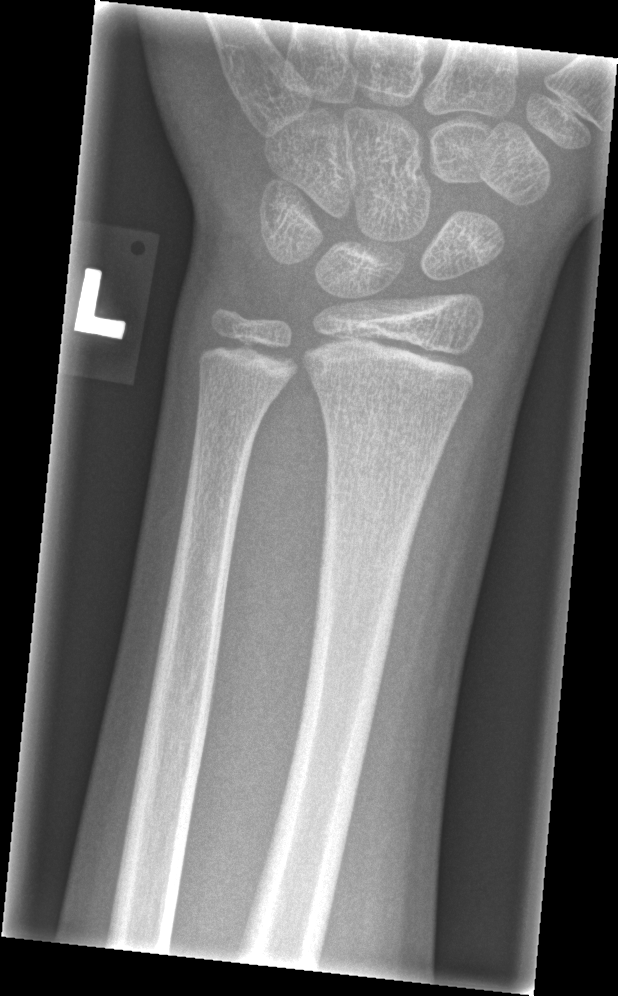
PA/AP view | left wrist radiograph —
AO/OTA: 23r-M/2.1
Fx: present but not clearly seen in this view